R wrist X-ray; lat view; age 13.6 y, girl; acquired on Siemens: 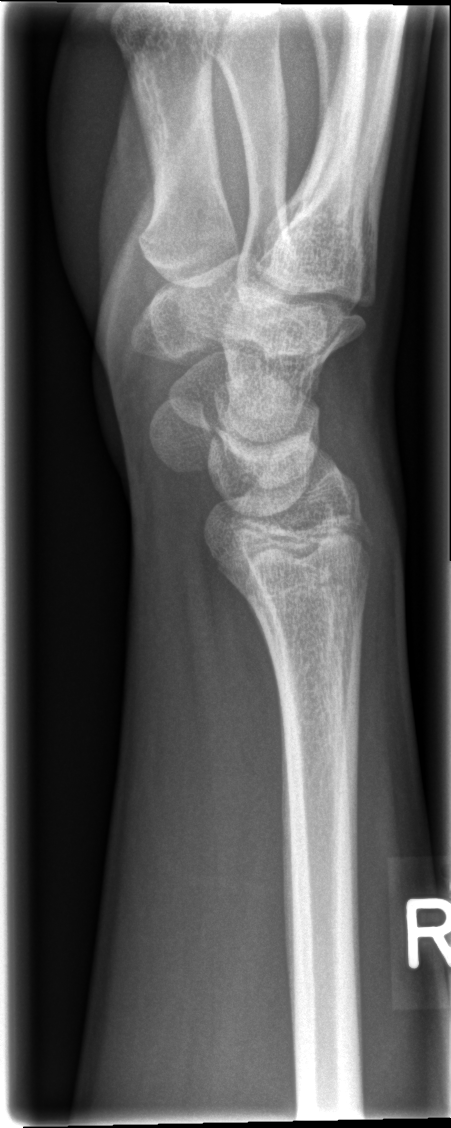 No Fx annotated.